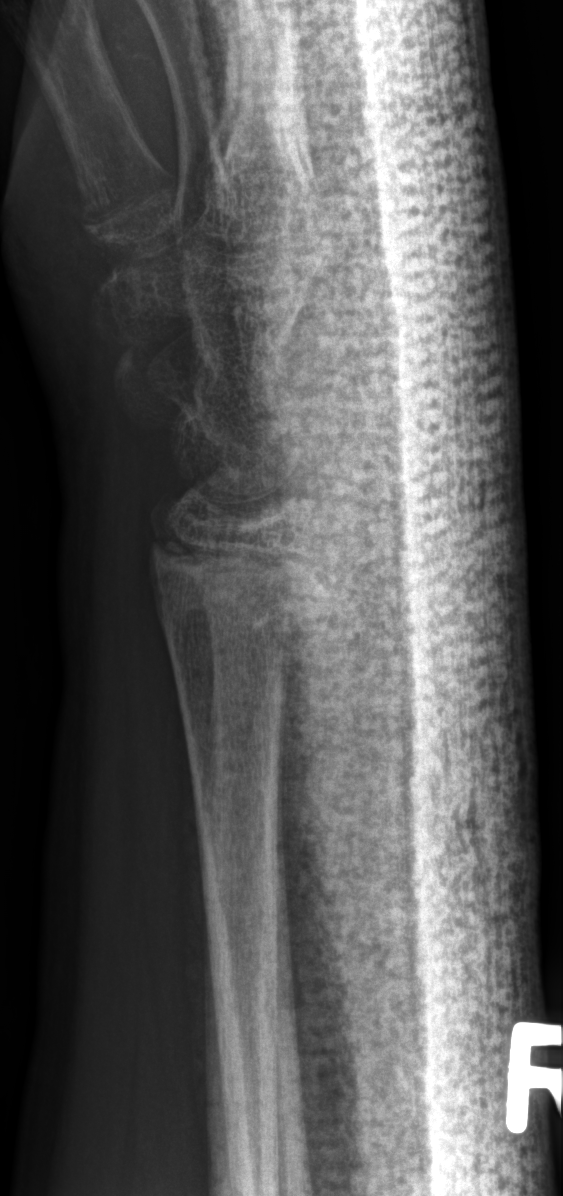

Rt wrist X-ray | lateral view | follow-up | cast in situ | detector: Siemens:
AO code 23-E/2.1; 23u-E/7. Bone fracture identified at [x1=141, y1=526, x2=335, y2=645].